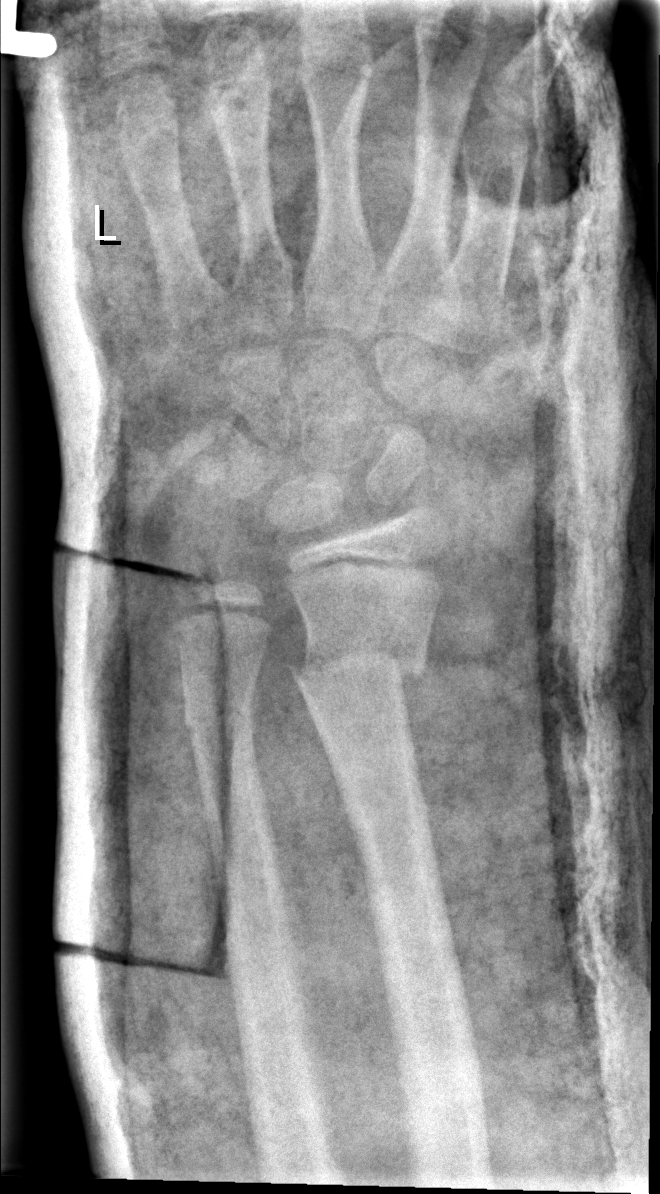 L wrist radiograph, AP projection, female, 7.8 yo, 660 by 1194 pixels
Q: Any fracture seen?
A: Bone fractures — bbox(288, 630, 429, 690); bbox(176, 689, 258, 750)